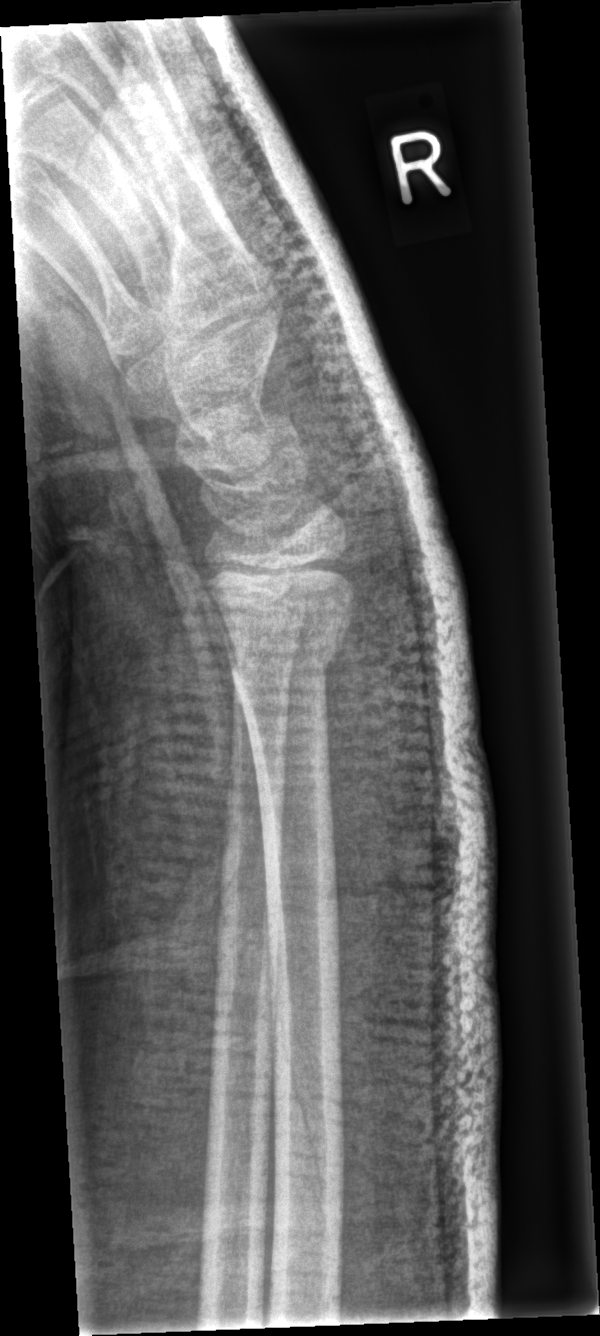
Right wrist radiograph | lat | 13.2y M | imaged through cast —
- AO code 23r-M/3.1; 23u-E/7.
- Fracture — <219,616>-<351,695>.